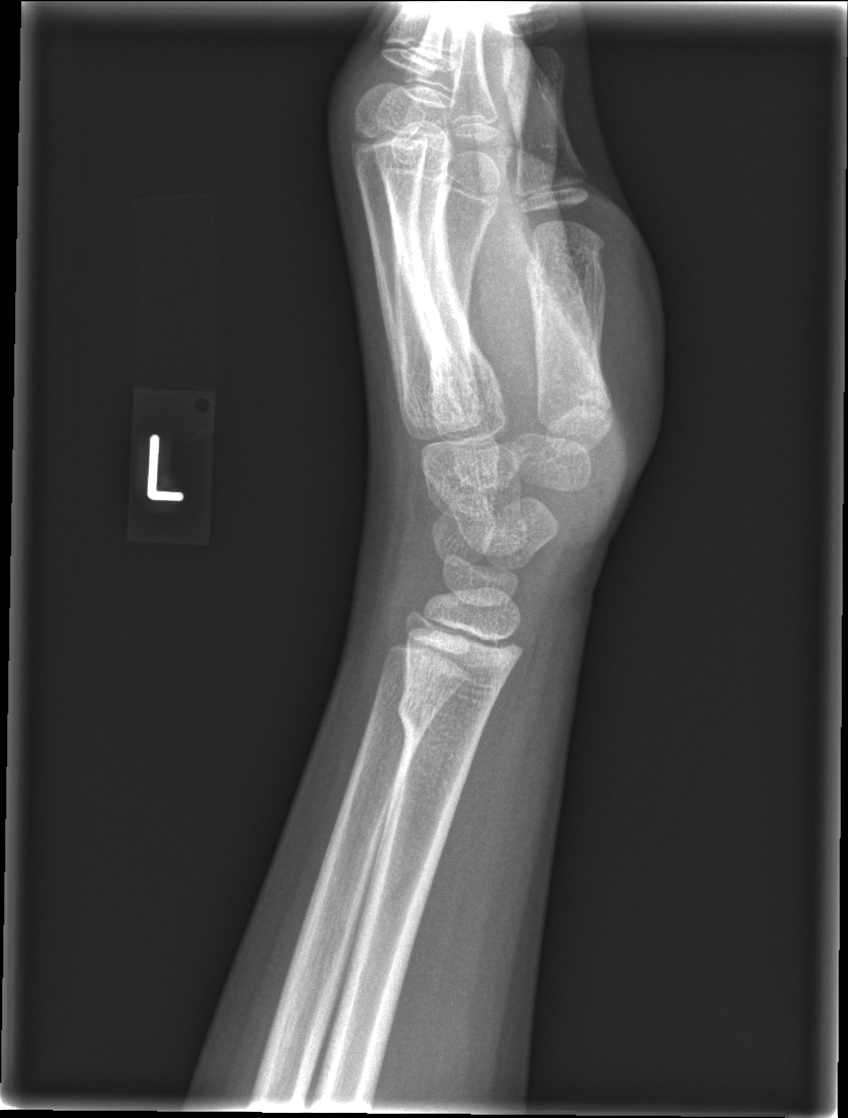 Lt plain radiograph of the wrist, lat, detector: Siemens, image size 848x1118 —
(coordinates are [x1, y1, x2, y2] in image pixels)
AO code = 23r-M/2.1
Bone fracture = <393,690>-<489,750>